PA/AP projection; L plain radiograph of the wrist; pediatric patient (boy, age 14.5); follow-up:
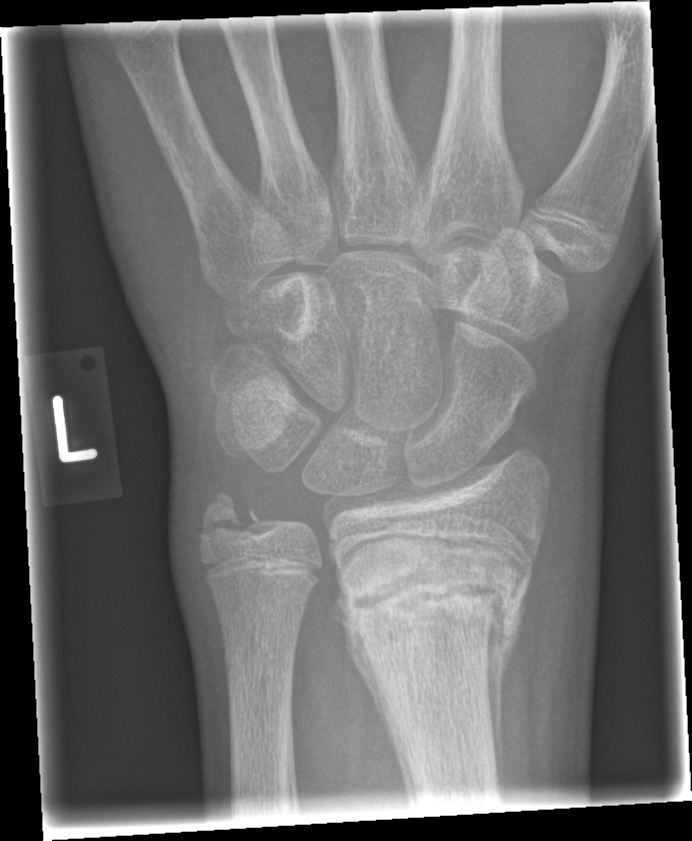
• Bounding boxes in image-pixel xyxy.
• Decreased bone density (osteopenia).
• Fractures — (left=339, top=556, right=531, bottom=650), (left=196, top=490, right=264, bottom=541).
• Periosteal reaction identified at (left=328, top=560, right=402, bottom=772), (left=485, top=589, right=525, bottom=807).